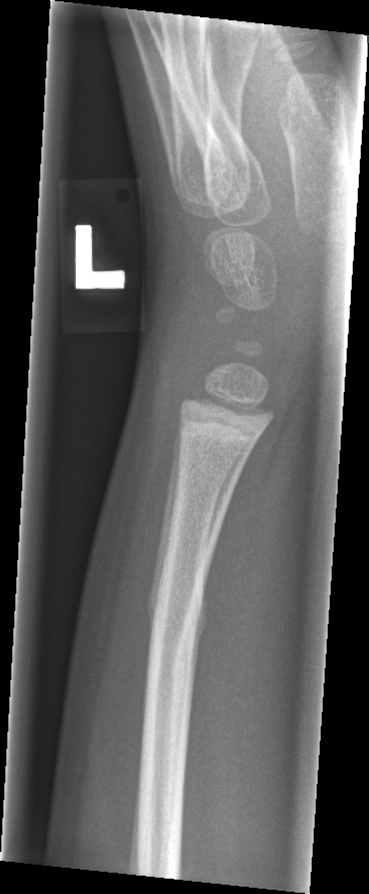 Left pediatric wrist radiograph · lat · age 5.6 y, boy · index exam · detector: Siemens —
Boxes as x1,y1,x2,y2 (top-left / bottom-right, pixel units). Bone fracture — (143, 577, 212, 645). AO/OTA classification: 22u-D/2.1.